Right wrist plain film · AP — 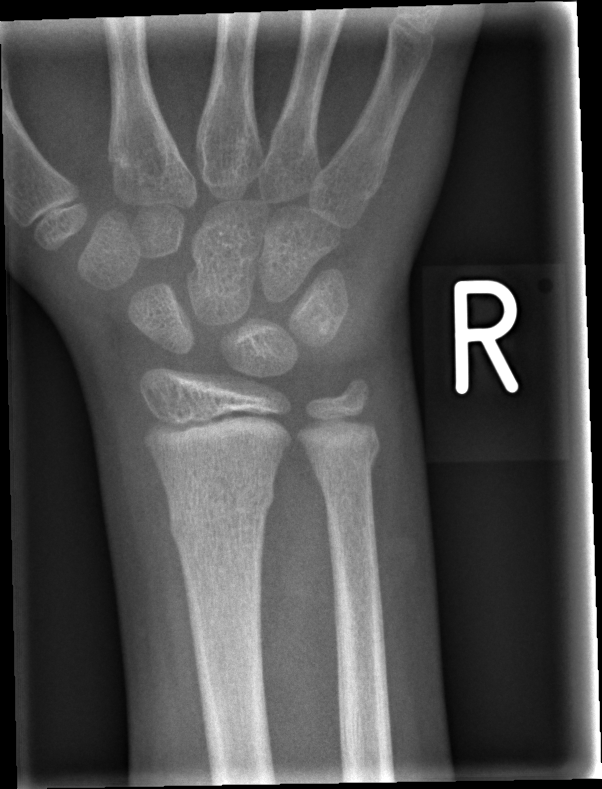

FINDINGS — Fx: 167,471,277,553 | 310,431,383,489. Fracture classified AO/OTA 23-M/2.1.